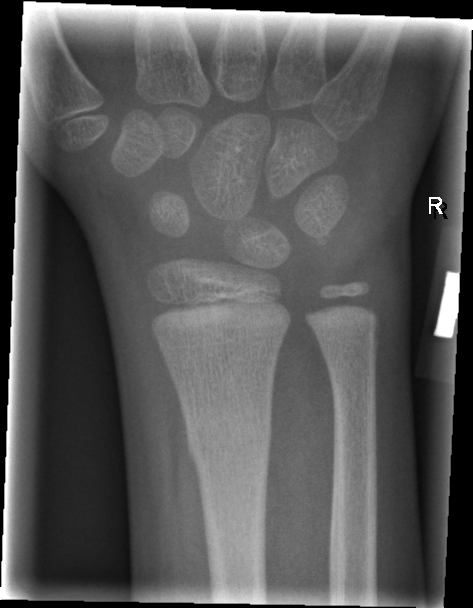
Right pediatric wrist radiograph; frontal view; index exam.
Q: Is there a fracture?
A: Fracture identified at [182, 405, 276, 470]